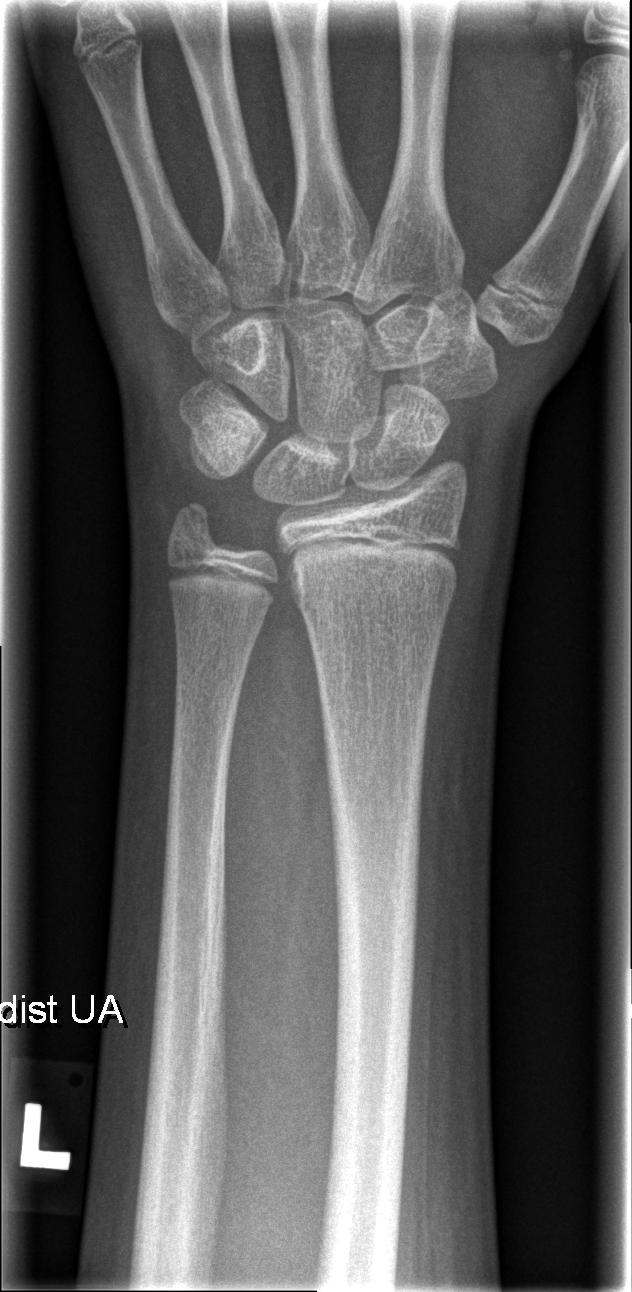 PA view; Lt plain radiograph of the wrist; age 12.1 y, girl; subsequent exam; acquired on Siemens —
Bounding boxes in image-pixel xyxy.
Fracture identified at <162,492>-<231,557>.